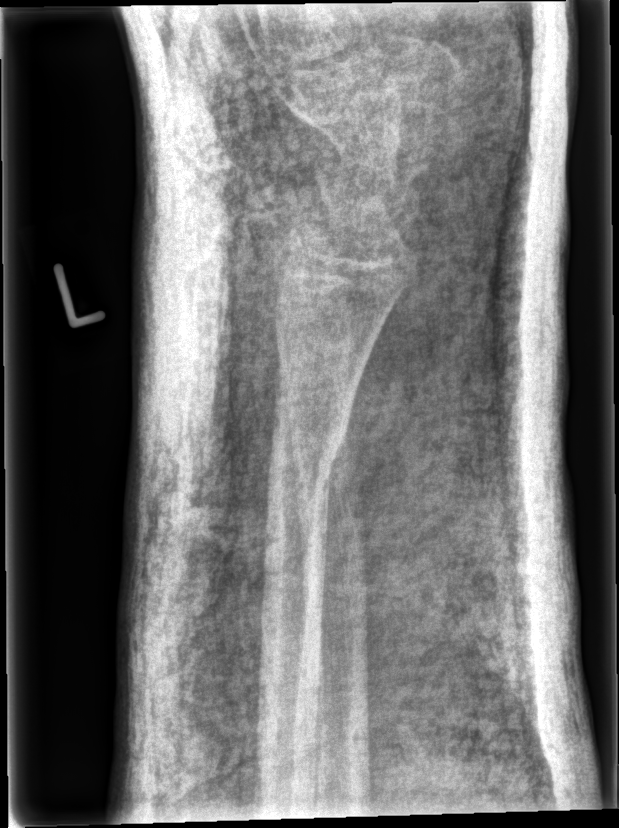

Lat, L wrist radiograph, acquired on Siemens.
{
  "fracture": "1 @ <269,410>-<355,477>",
  "periostealreaction": "<324,384>-<359,558>",
  "ao": "23r-M/3.1; 23u-M/2.1"
}